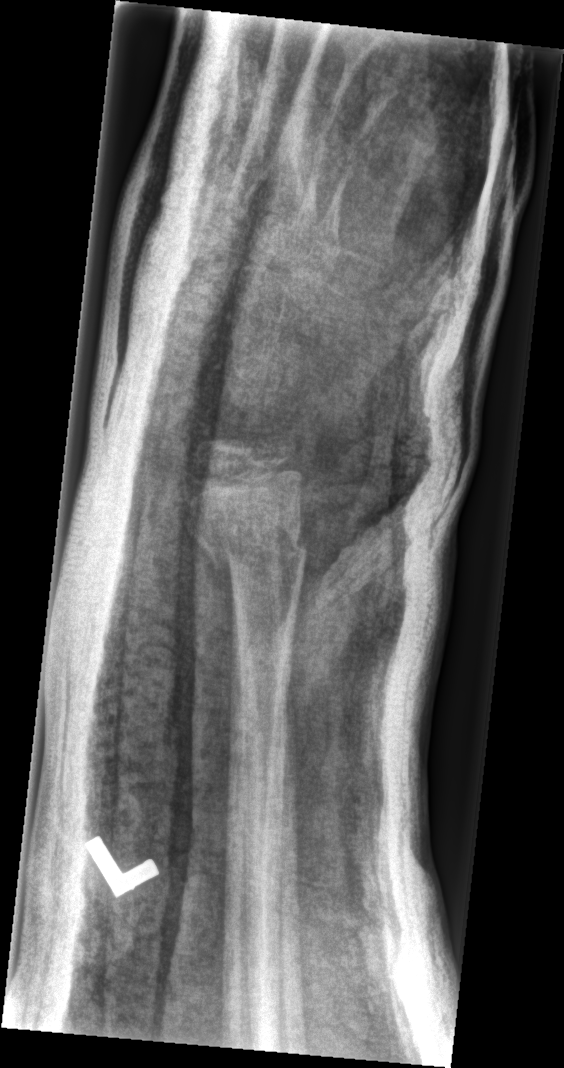

Lat projection · left wrist X-ray · 564 by 1068 pixels —
(boxes as x1,y1,x2,y2 (top-left / bottom-right, pixel units))
AO/OTA: 23-M/3.1; 23u-M/2.1
bone fracture: <196,527>-<311,577>